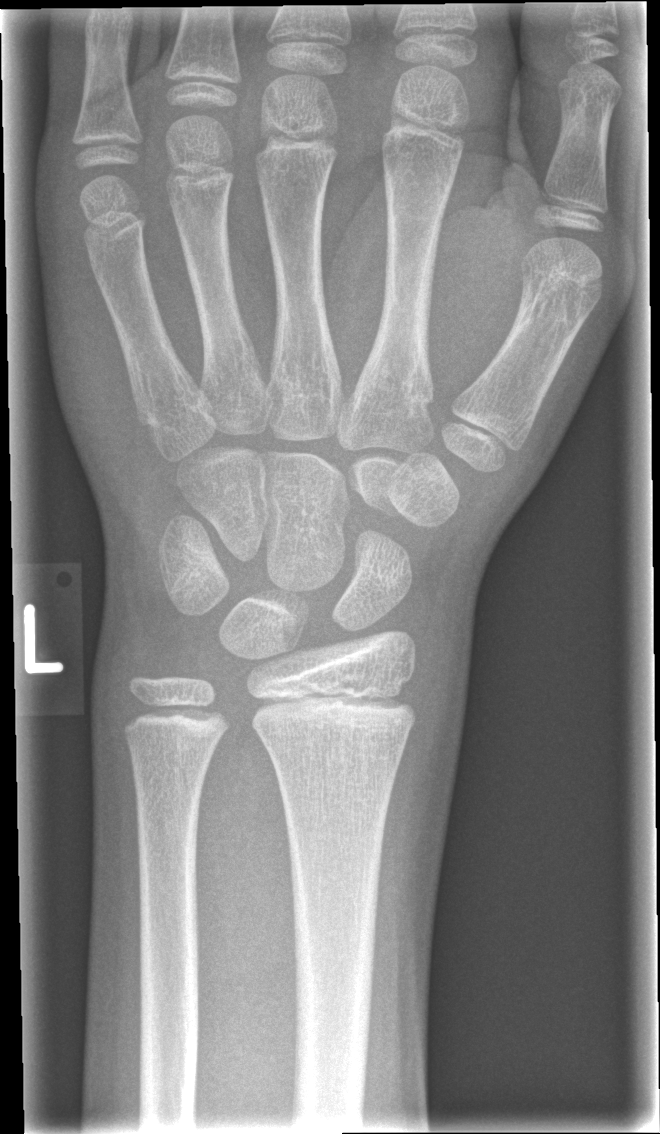

L wrist X-ray, posteroanterior view, age 10.4 y, boy
FINDINGS: Fracture: none labeled.